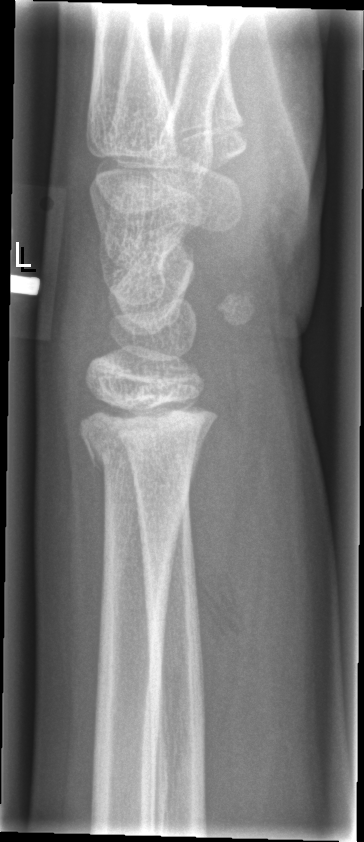

Lt wrist plain film; lat projection; boy, 8.8 yo —
Fx: 1 @ 85 398 217 485
Pronator sign: 1 @ 186 344 260 739
AO code: 23r-E/2.1; 23u-E/7